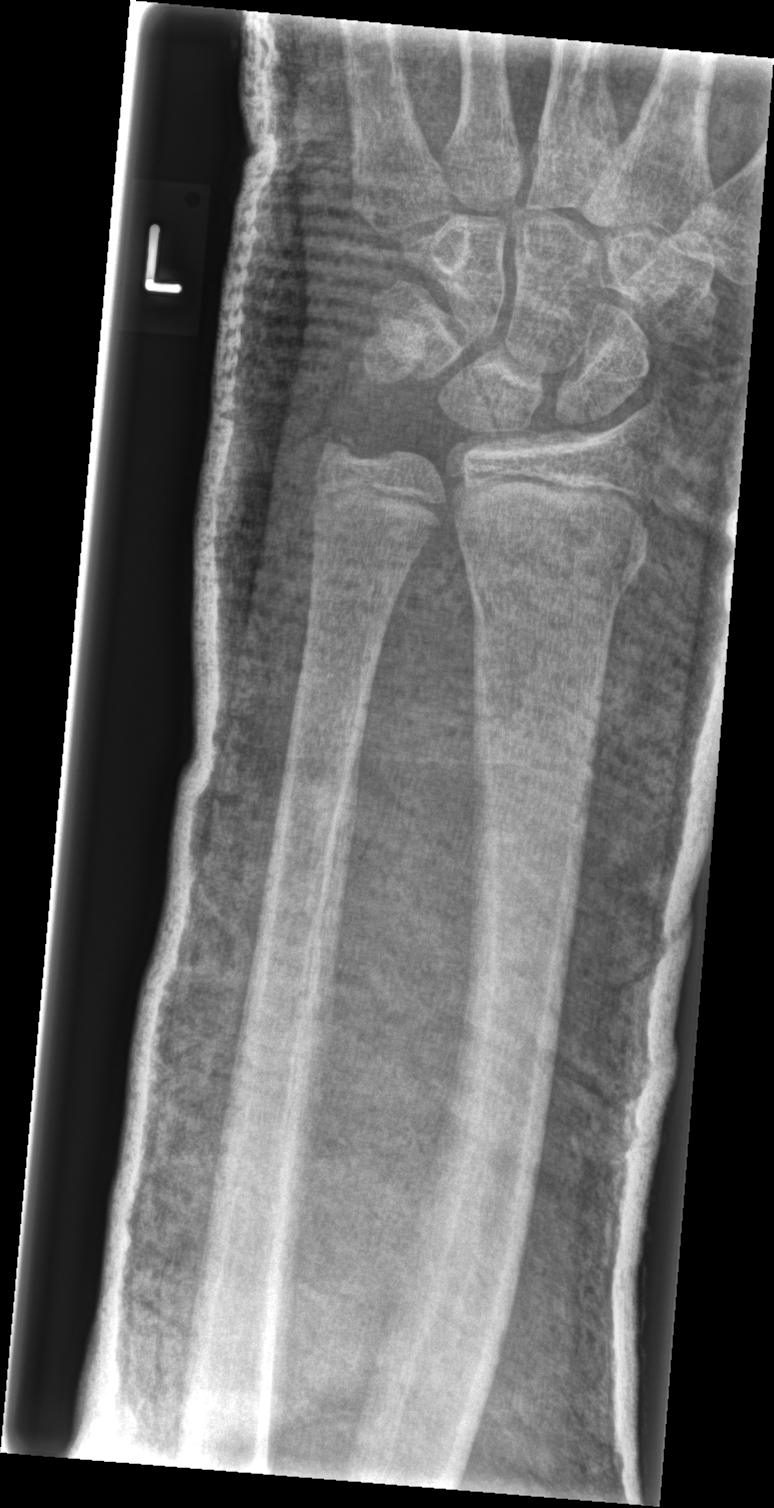 Posteroanterior, left wrist X-ray, female, 10.9 yo, cast present:
FINDINGS — (bounding boxes in image-pixel xyxy) Fx: (452, 516, 651, 623); (316, 419, 375, 478). Fracture classified AO/OTA 23r-M/3.1; 23u-E/7.